Lat, R plain radiograph of the wrist, girl, 15.3 yo:
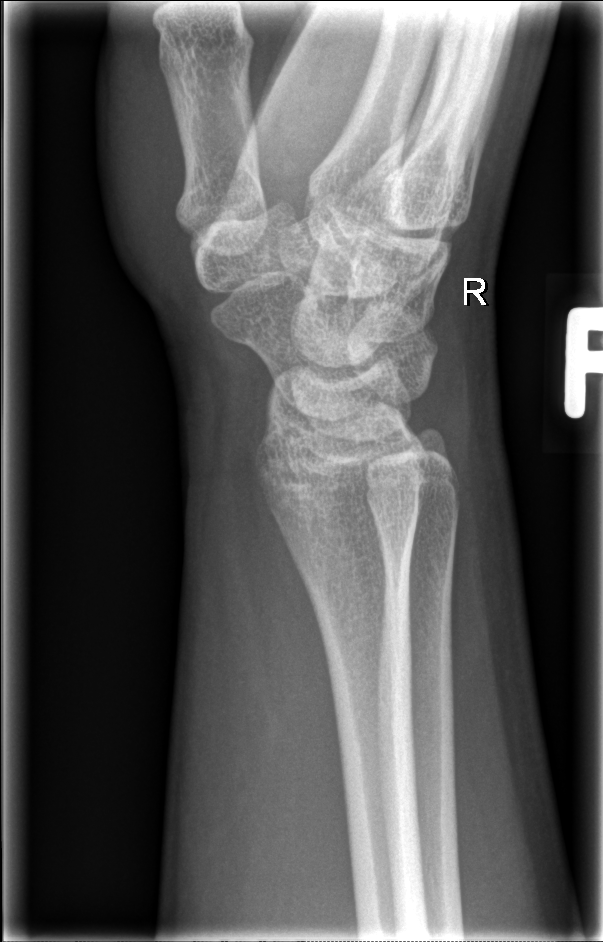 No fracture bounding box.